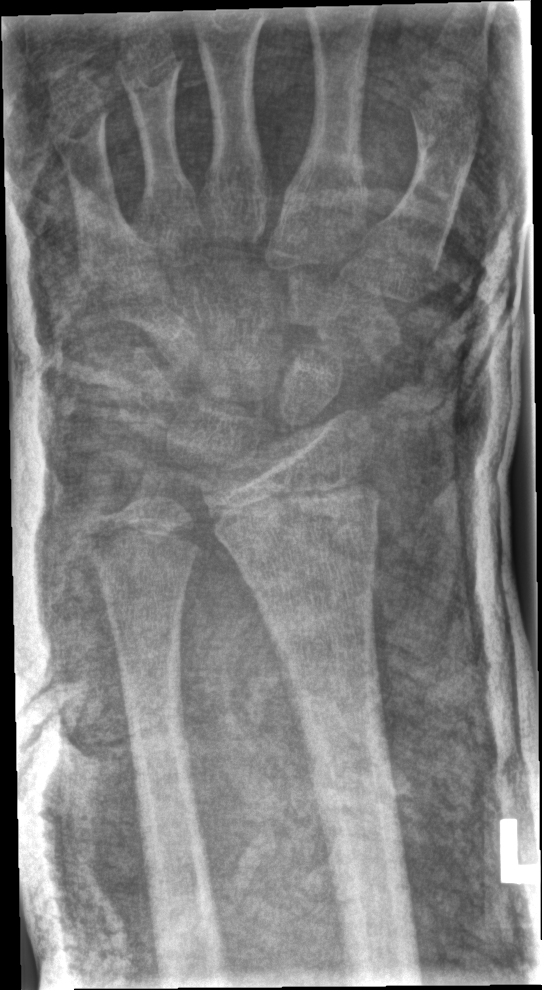
PA, L wrist plain film, 13-year-old male, follow-up study, acquired on Siemens, 78.0 mm image width, image size 542x990 —
Bone fracture: [231, 516, 385, 603].